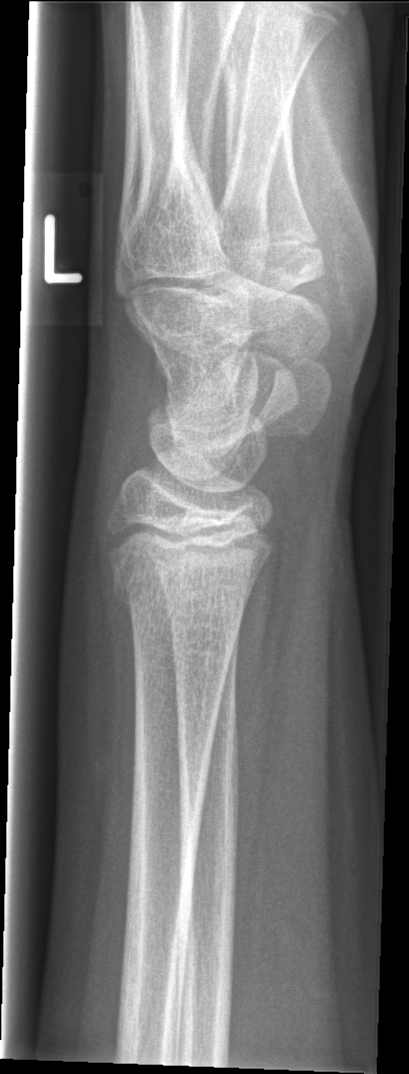

Left wrist X-ray | lat view | Siemens | 409x1074 —
AO classification: 23r-M/2.1
Fx: 107,560,259,623